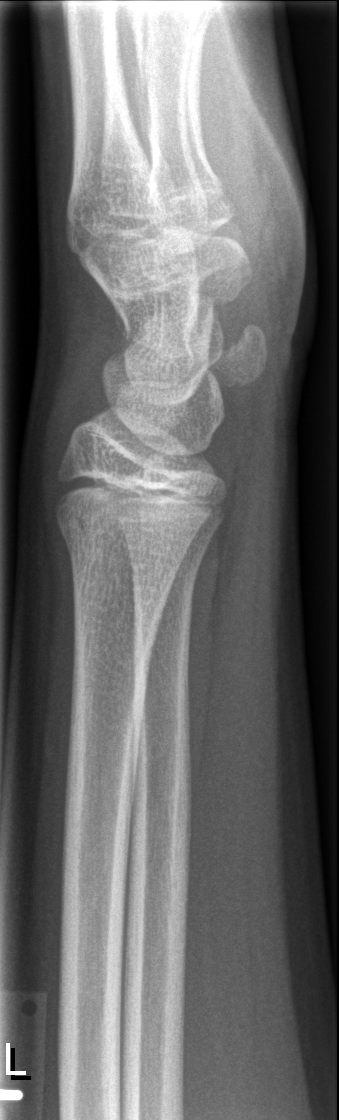

Left pediatric wrist radiograph | lateral | 12.4y F.
{"_coords": "boxes as x1,y1,x2,y2 (top-left / bottom-right, pixel units)", "ao": "23r-M/2.1", "fracture": "1 @ [55, 508, 191, 582]"}